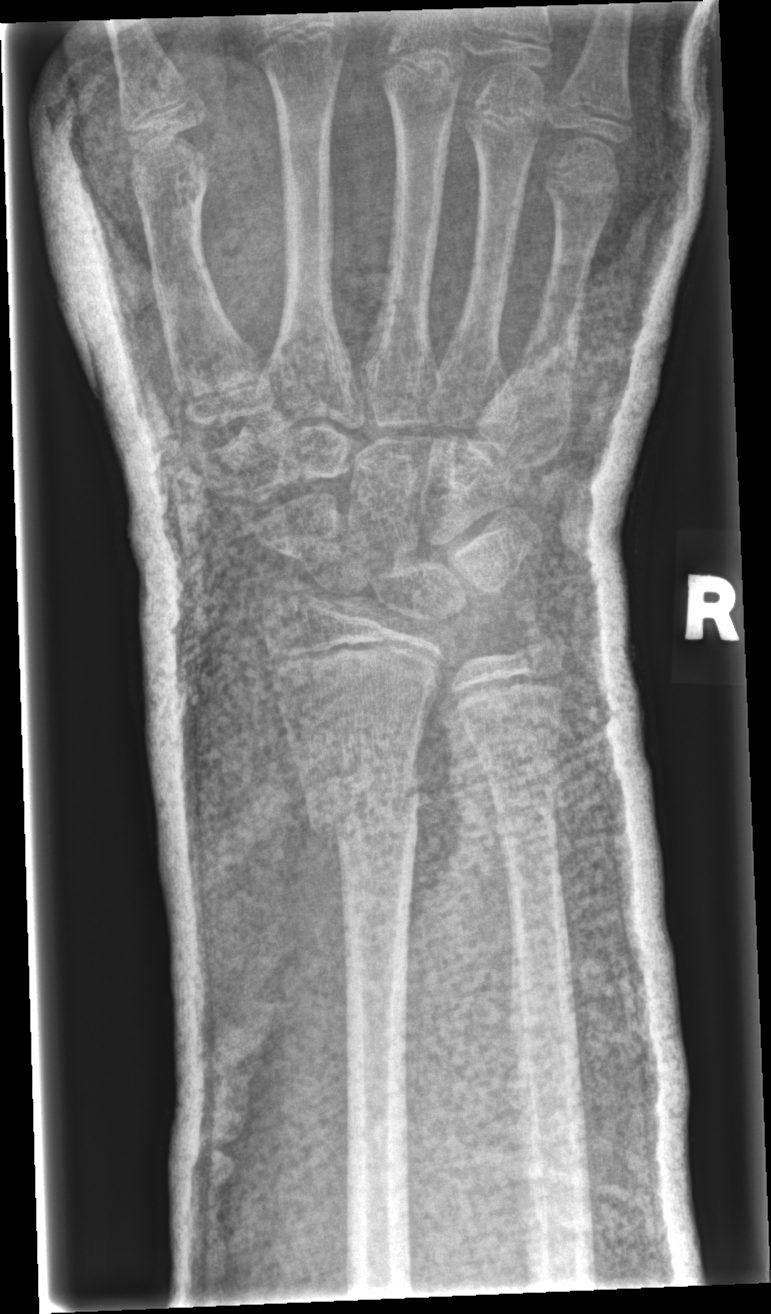
Rt pediatric wrist radiograph | PA/AP view | follow-up study | imaged through cast | detector: Siemens:
Fracture classified AO/OTA 23r-M/3.1. Fx — (left=297, top=752, right=429, bottom=856).